Left wrist XR · lat · 11.6y M · acquired on Siemens.
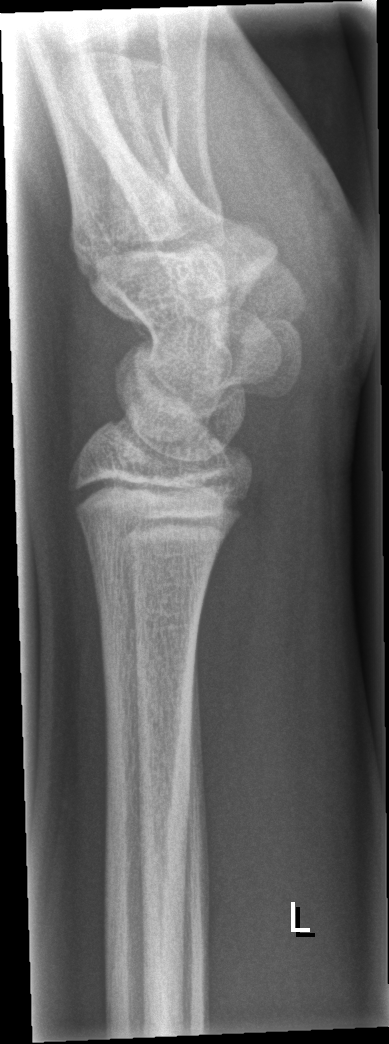

* Fx: none.